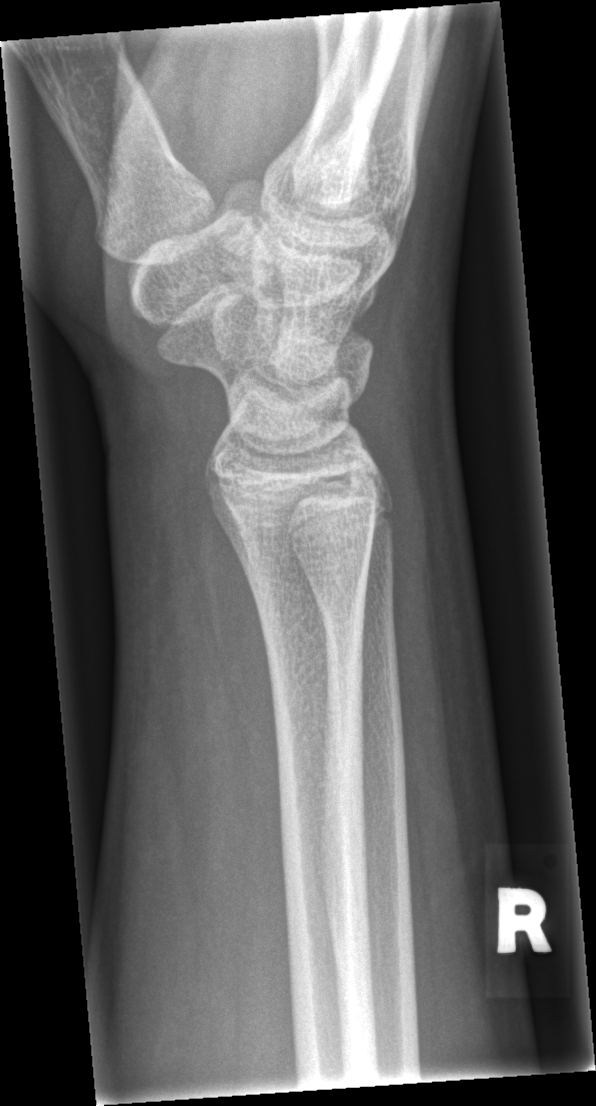 Right wrist X-ray; lat projection; pediatric patient (boy, age 15.2); index exam —
No fracture bounding box.